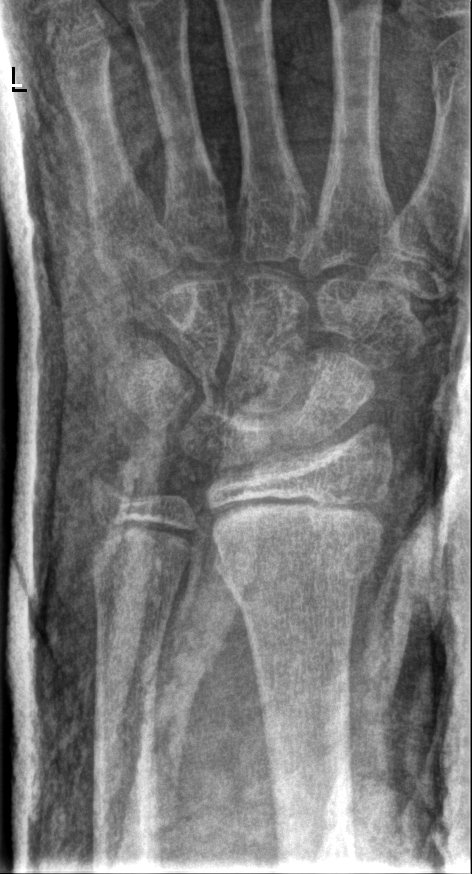 Frontal | left wrist plain film | girl, 9.9 yo | 472x874:
(coordinates are [x1, y1, x2, y2] in image pixels)
Q: Fracture present?
A: Bone fracture: (208, 498, 389, 594); (90, 456, 140, 506)